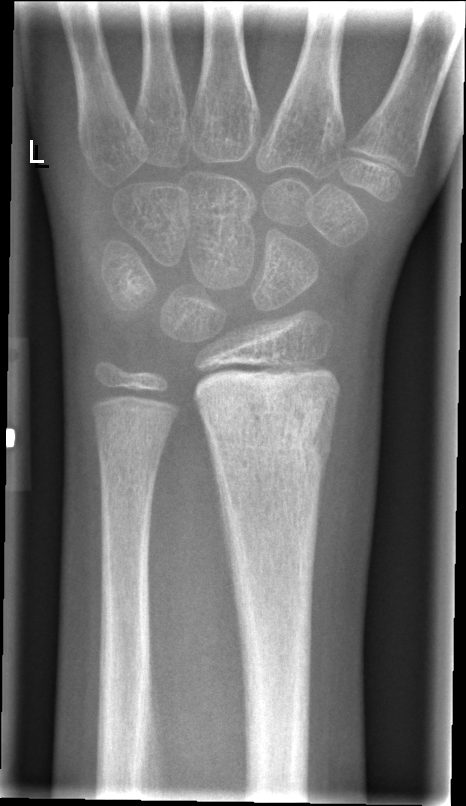

Left wrist XR | AP:
{"_coords": "pixel coordinates, top-left origin, xyxy", "fracture": "1 @ (196, 383, 340, 477)", "osteopenia": "present", "periostealreaction": "1 @ (208, 439, 232, 575)", "ao": "23r-M/2.1"}